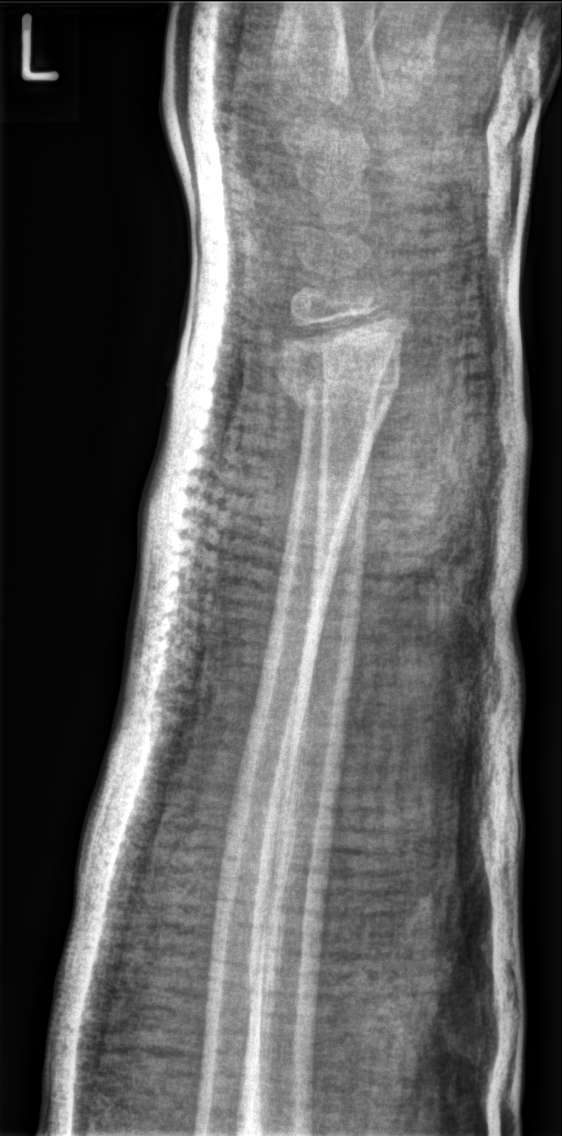
Lat projection, left plain radiograph of the wrist, cast in situ, 562 by 1136 pixels —
Fracture identified at 276 356 406 425.
Fracture classified AO/OTA 23r-M/3.1.